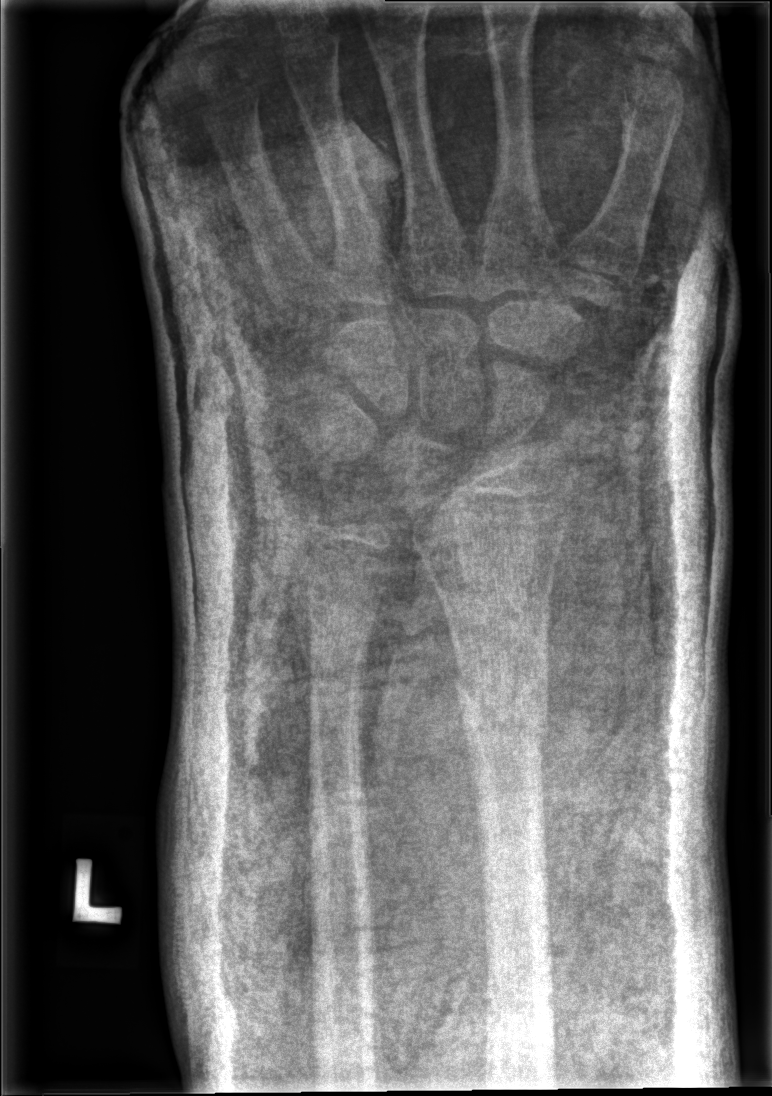

PA projection | left pediatric wrist radiograph | cast in situ | 111.2 mm image width:
* Coordinates are [x1, y1, x2, y2] in image pixels.
* Two bone fractures at 451,672,554,760; 303,598,384,674.
* Fracture classified AO/OTA 23r-M/3.1; 23u-M/2.1.